Lat view | right wrist plain film 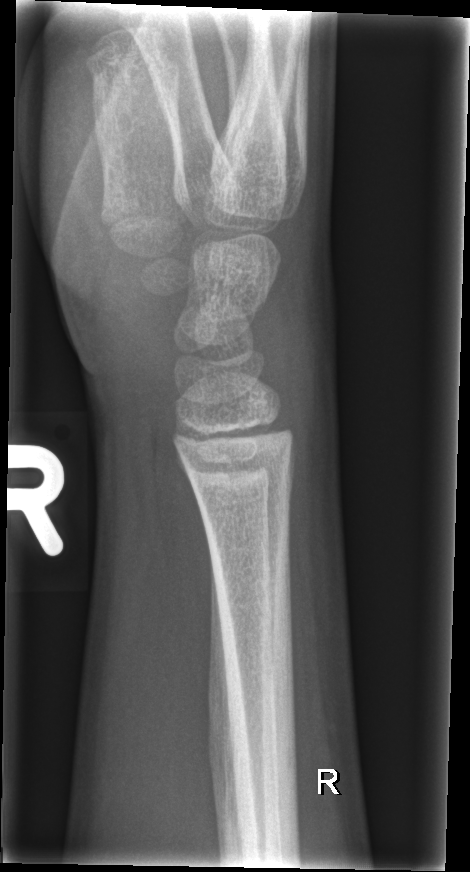 * No fracture labeled.